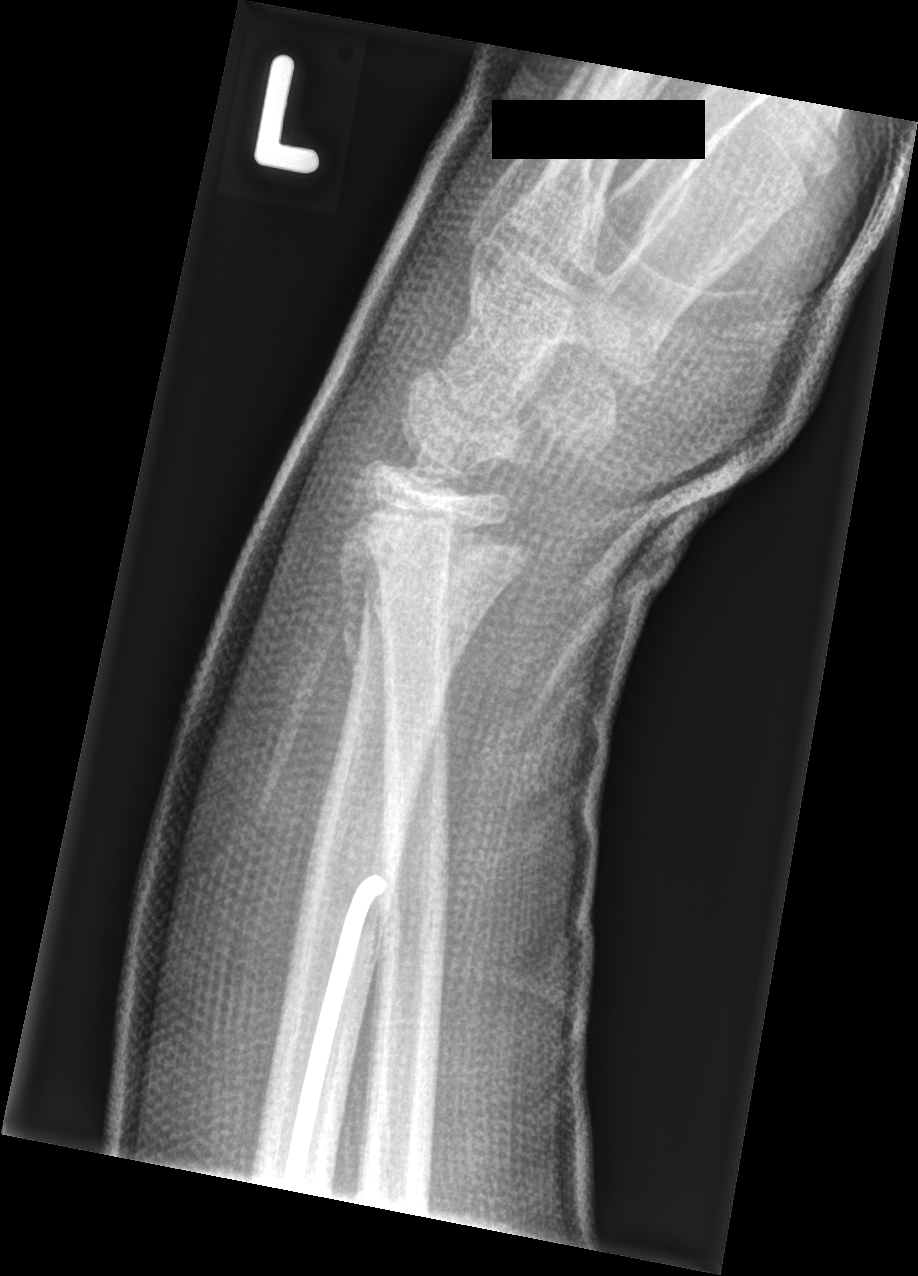
Lat · left plain radiograph of the wrist · 12.8-year-old male · imaged through cast · acquired on Siemens.
hardware: 1 @ <279,870>-<390,1193>
AO code: 23r-E/2.1; 23u-M/2.1
fracture: <332,486>-<538,664>